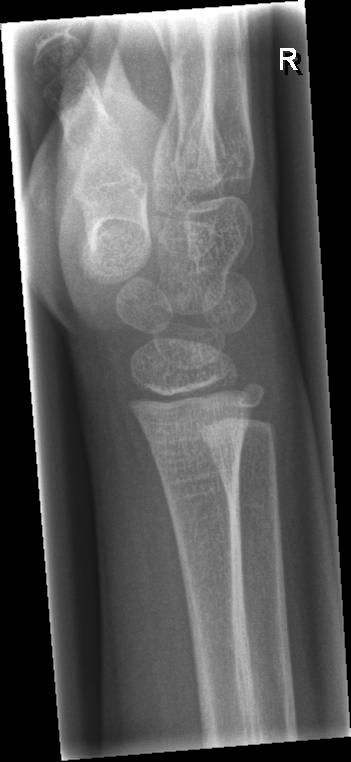
R wrist plain film · lat —
  # coordinates are [x1, y1, x2, y2] in image pixels
  fracture: [x1=141, y1=400, x2=254, y2=456]
  ao: 23r-M/2.1